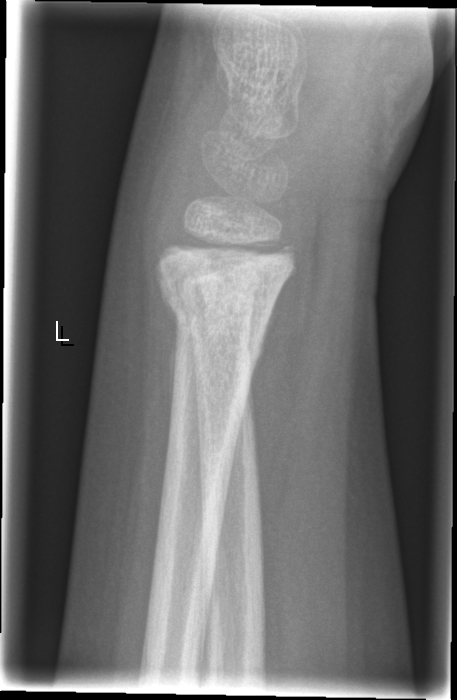 L wrist XR | lat | age 9 y, boy | follow-up study | 457x700:
FINDINGS — Decreased bone density (osteopenia). Fx identified at [151, 243, 300, 371].